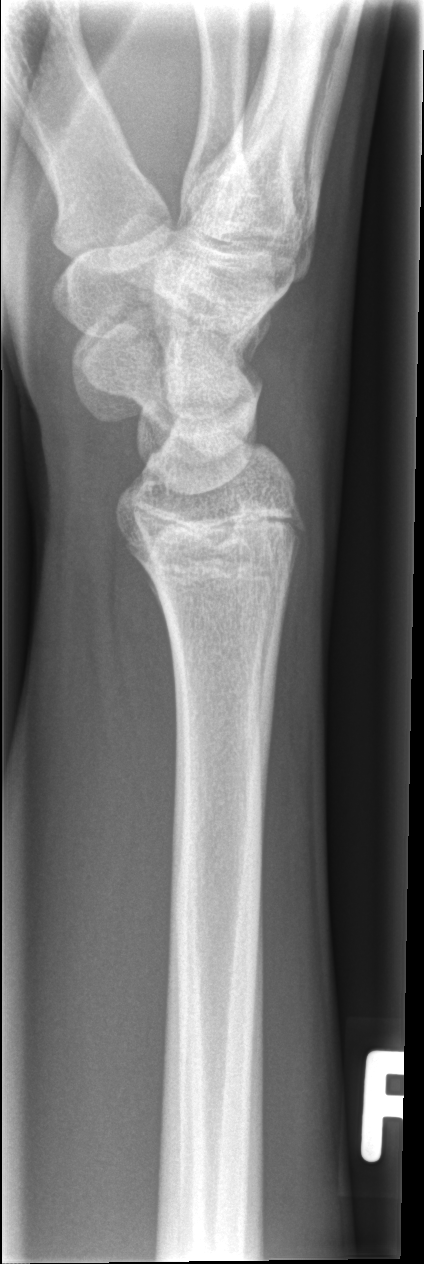 Right wrist plain film, lateral projection, pediatric patient (male, age 17.5), acquired on Siemens, image width 61.1 mm —
No fracture labeled.